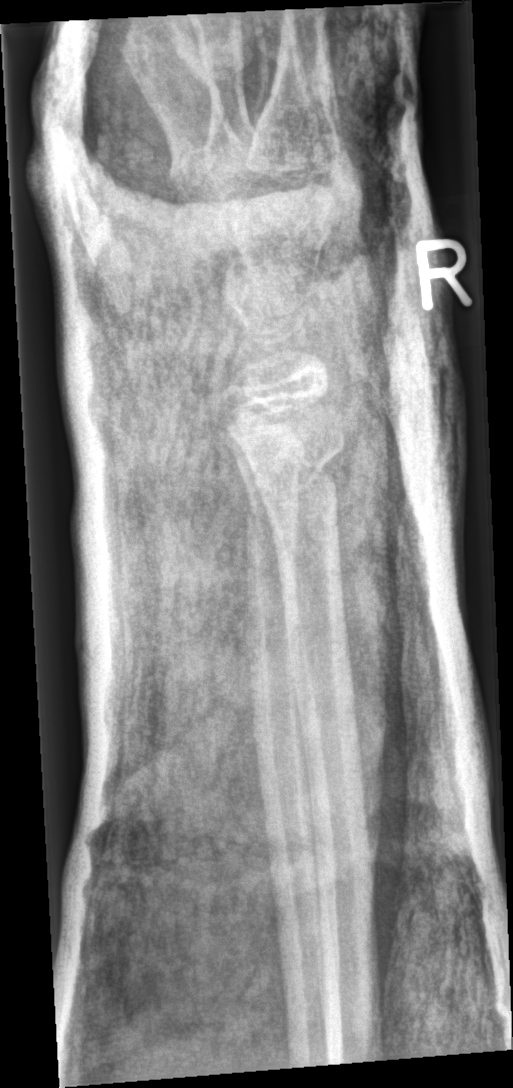

Lat view; right wrist radiograph; age 11.4 y, male; in cast; detector: Siemens:
Findings: Fx: bbox(240, 433, 343, 524).